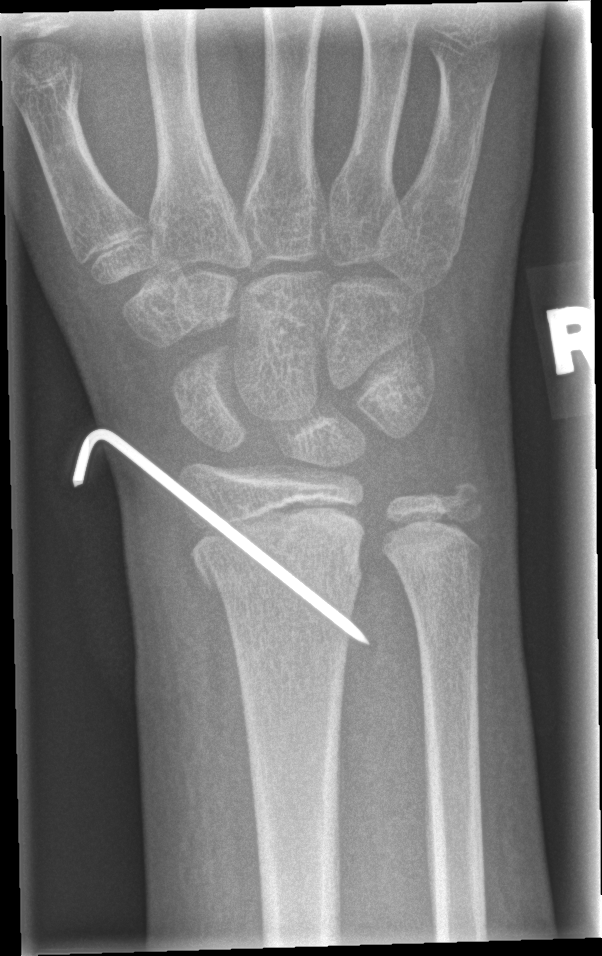 Frontal projection, Rt wrist XR, male, 11.5 yo, follow-up study, acquired on Siemens
(coordinates are [x1, y1, x2, y2] in image pixels)
metallic hardware = 1 @ <72,428>-<371,646>
fracture = 2 @ <185,507>-<367,595> <431,479>-<486,532>
AO code = 23r-E/2.1; 23u-E/7